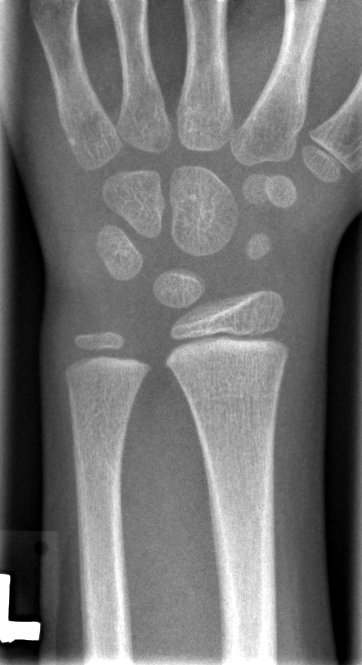

PA · left wrist XR · 52.1 mm image width · 362 by 665 pixels:
Fx = present but not clearly seen in this view